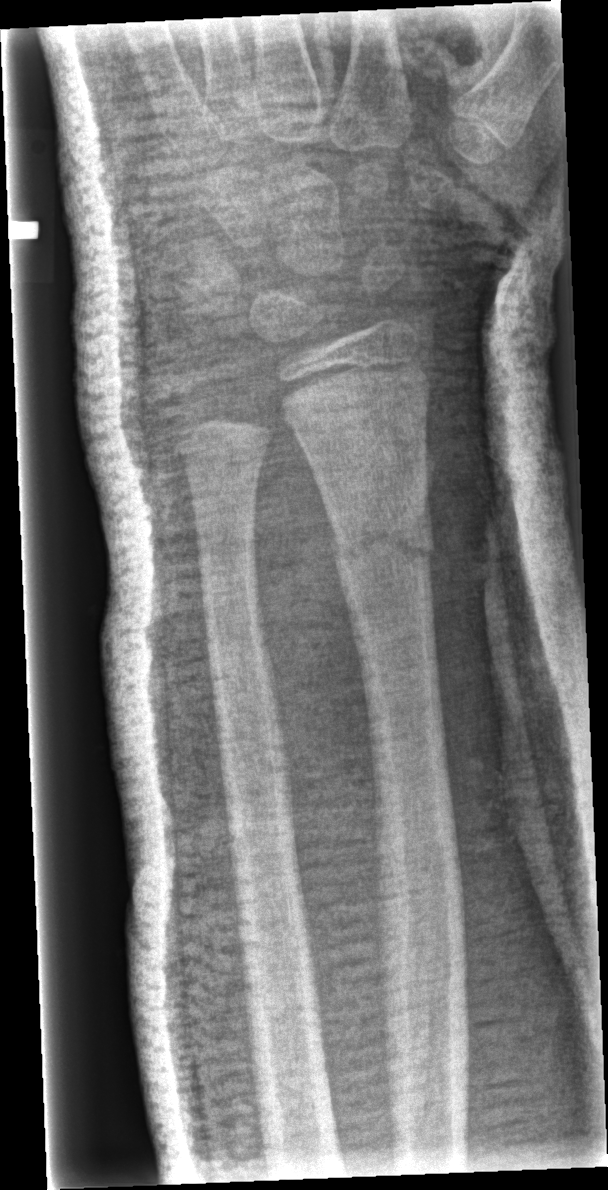
AP projection · left wrist radiograph · 8.9-year-old boy · cast present · 608x1190.
* Boxes as x1,y1,x2,y2 (top-left / bottom-right, pixel units).
* AO code 23r-M/3.1.
* Bone fracture identified at (326, 518, 440, 581).